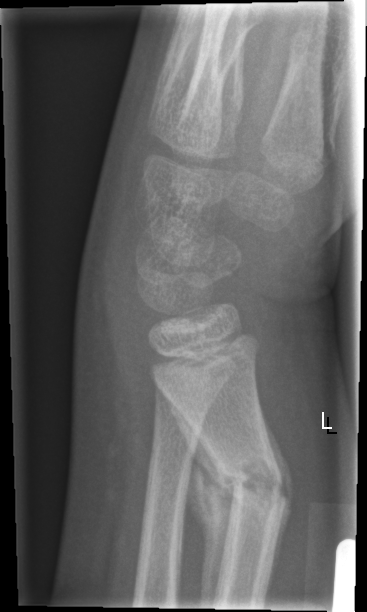
Left wrist X-ray, lateral, subsequent exam:
Findings: (bounding boxes in image-pixel xyxy) Periosteal thickening — [x1=168, y1=397, x2=232, y2=605] [x1=266, y1=418, x2=293, y2=566]. Fracture classified AO/OTA 23r-M/3.1; 23u-E/7. Bone fracture: [x1=208, y1=444, x2=291, y2=520].